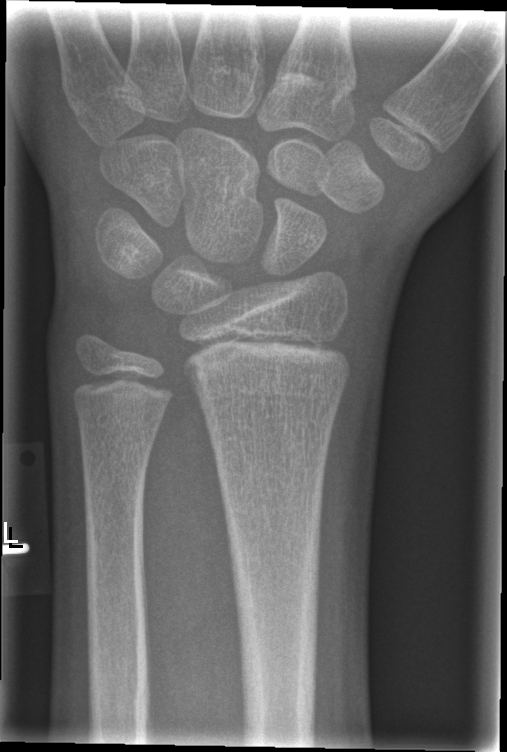
Posteroanterior, L wrist plain film, 507 by 752 pixels.
Bone fracture: none labeled